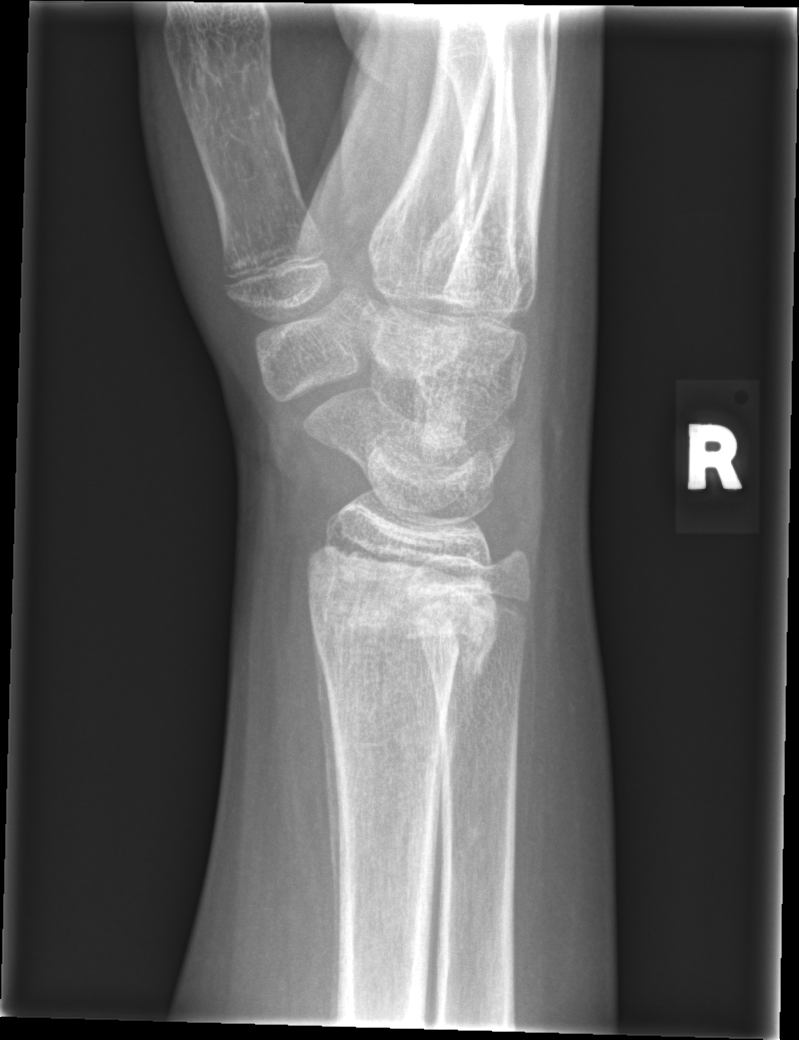 Lateral · Rt plain radiograph of the wrist · 12.2-year-old boy · image width 115.1 mm —
  # boxes as x1,y1,x2,y2 (top-left / bottom-right, pixel units)
  periostealreaction: 310,623,354,953
  ao: 23r-M/3.1
  fracture: 1 @ 304,564,500,699
  osteopenia: present